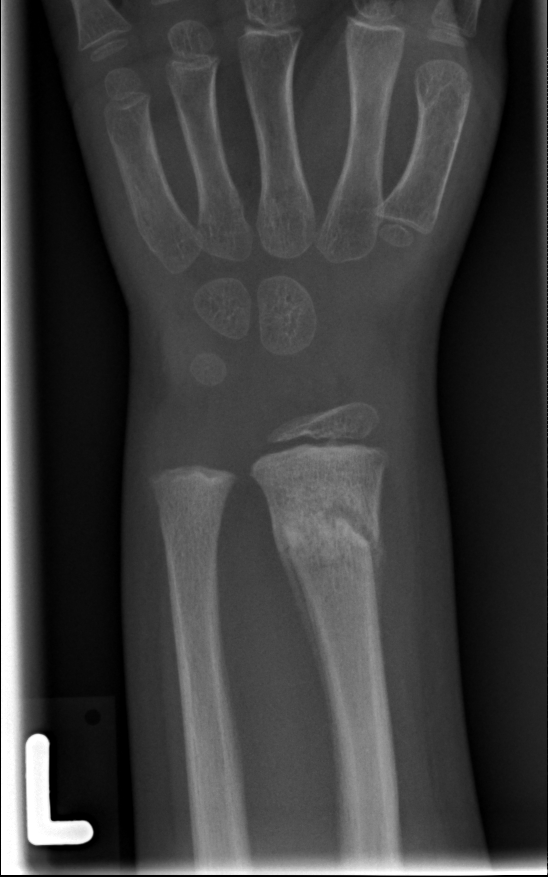
Left wrist X-ray, posteroanterior projection:
FINDINGS — (boxes as x1,y1,x2,y2 (top-left / bottom-right, pixel units)) Fractures — (263, 480, 388, 581); (156, 504, 225, 558). Periosteal new bone identified at (264, 487, 335, 757); (366, 486, 388, 664). AO code 23r-M/3.1; 23u-M/2.1.